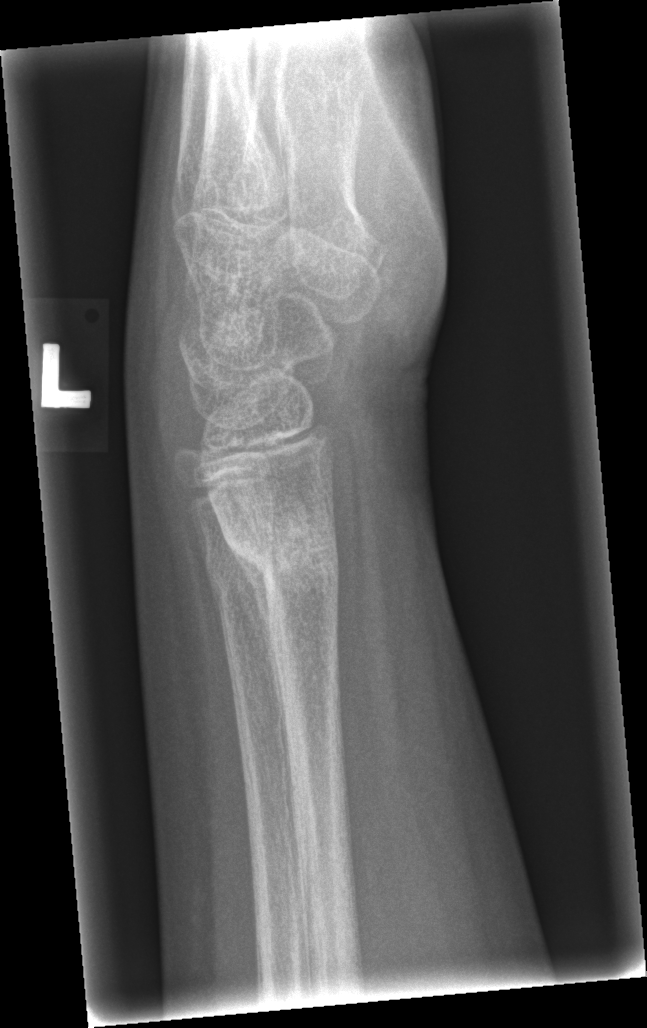

Lateral; left wrist plain film; 11.8-year-old boy; subsequent exam
Bounding boxes in image-pixel xyxy. Periosteal reaction: (left=231, top=544, right=290, bottom=762). Fx — (left=217, top=517, right=340, bottom=585) (left=202, top=529, right=282, bottom=609).